Lateral · left wrist pediatric wrist radiograph · pediatric patient (girl, age 8.6):
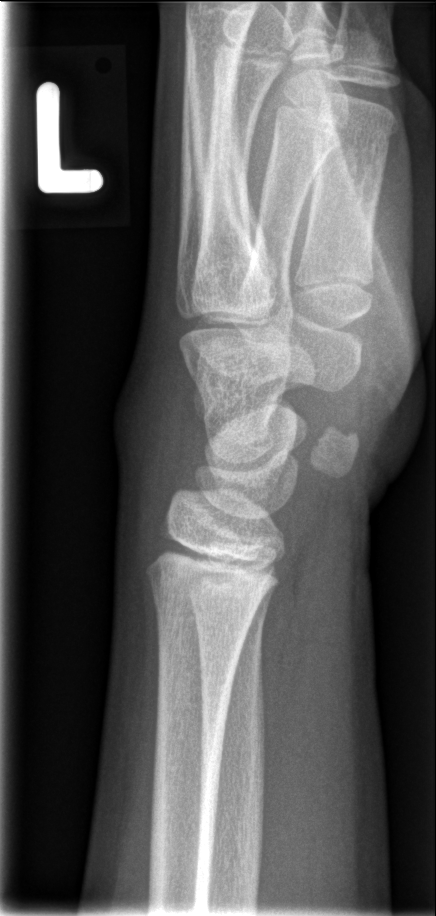 One soft-tissue swelling at [x1=106, y1=344, x2=203, y2=501].
No fracture bounding box.